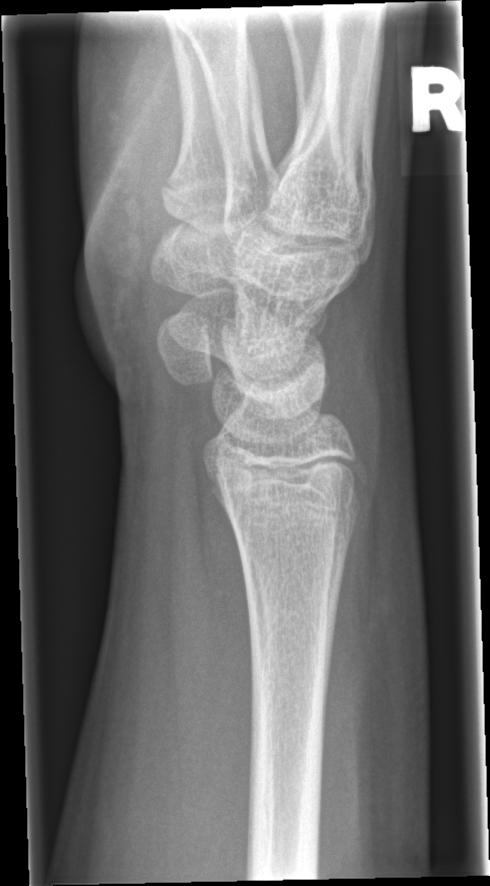

Right wrist pediatric wrist radiograph, lat projection, initial study —
Findings: Fracture: none labeled.